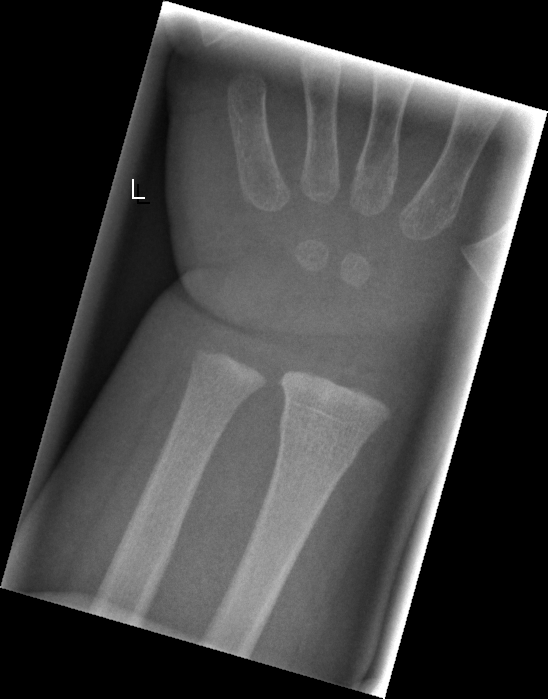

PA/AP, Lt plain radiograph of the wrist:
(pixel coordinates, top-left origin, xyxy)
Fx = 1 @ bbox(272, 406, 362, 475)